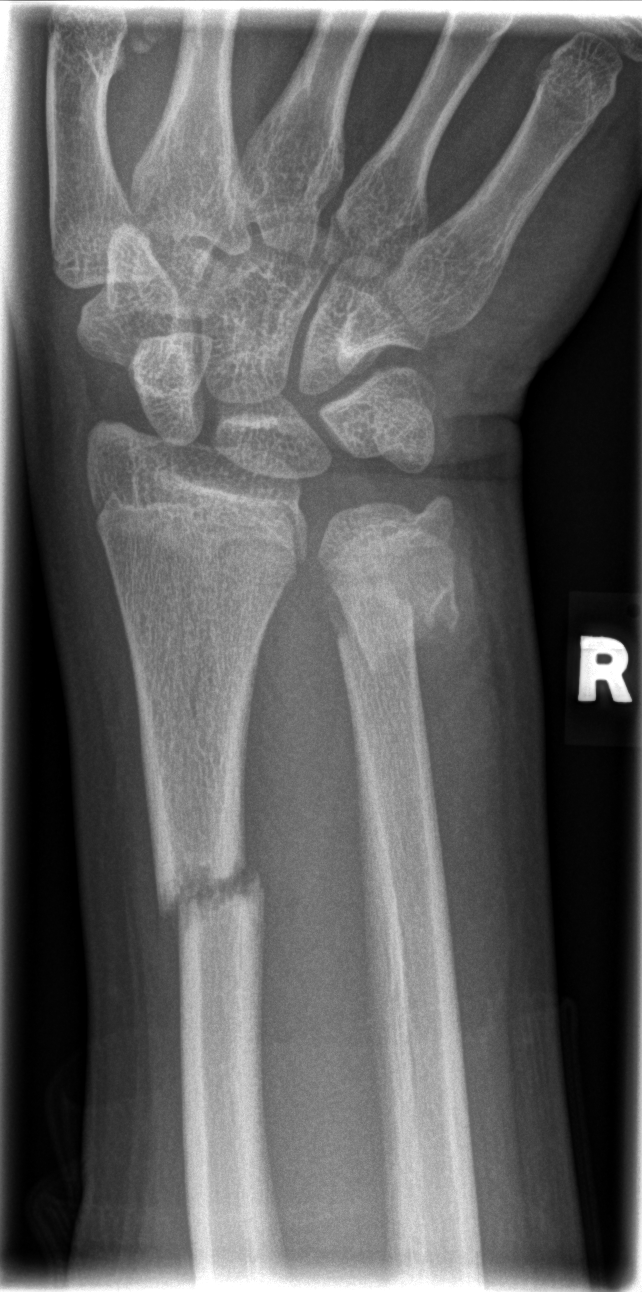 AP projection; R wrist plain film; age 13.2 y, male; Siemens.
- Boxes as x1,y1,x2,y2 (top-left / bottom-right, pixel units).
- AO/OTA classification: 22r-D/4.1; 23u-M/3.1.
- Fx: bbox(323, 542, 472, 679) bbox(152, 844, 266, 945).